Right wrist X-ray; lat; 7y F; index exam.

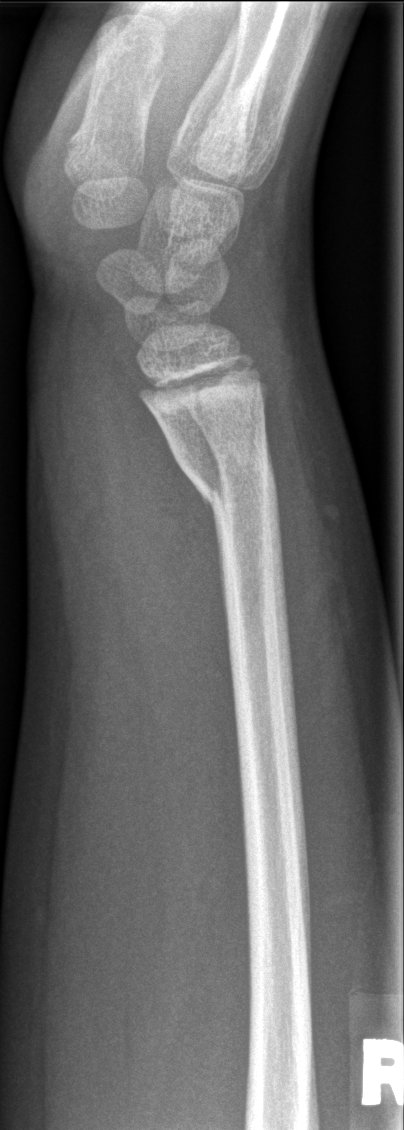 {
  "_coords": "boxes as x1,y1,x2,y2 (top-left / bottom-right, pixel units)",
  "ao": "23r-M/2.1",
  "fracture": "1 @ [x1=186, y1=448, x2=279, y2=519]",
  "pronatorsign": "1 @ [x1=105, y1=350, x2=236, y2=835]"
}